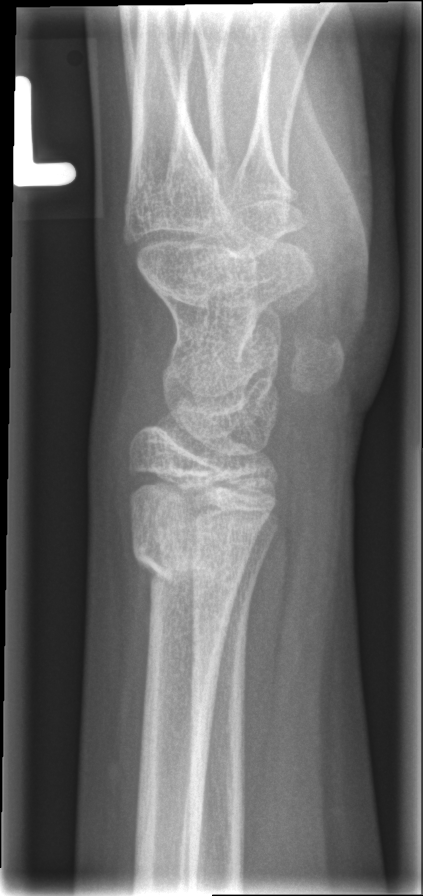

Lateral; L plain radiograph of the wrist; follow-up study.
• AO/OTA classification: 23r-M/2.1.
• Bone fracture — (128, 526, 250, 604).
• Osteopenia.